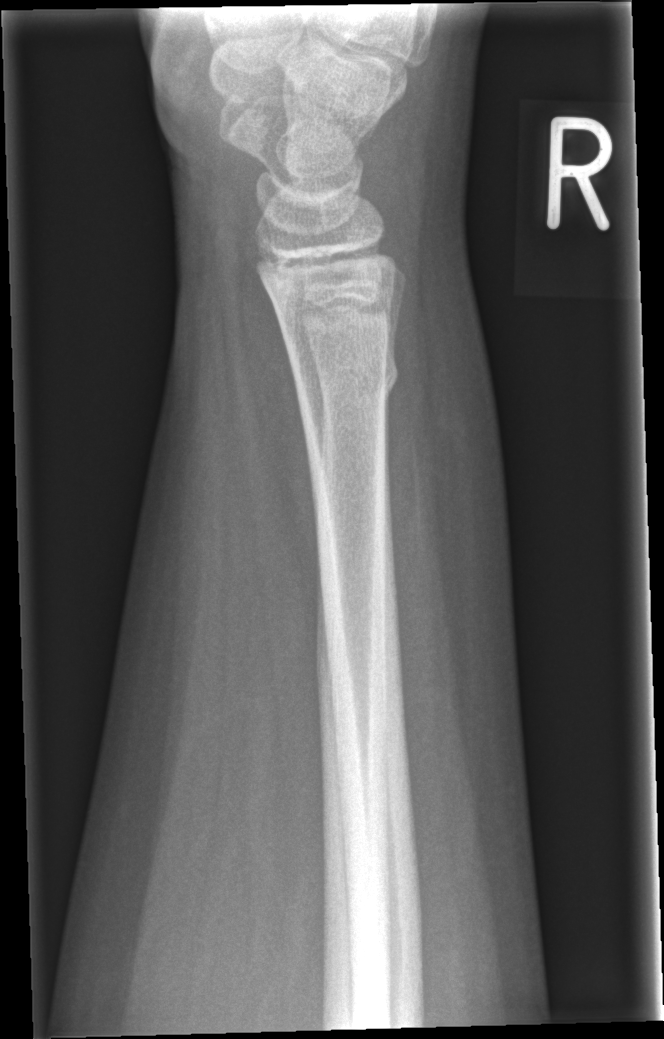
Right wrist XR; lat projection; pediatric patient (male, age 10.9); index exam:
Fracture — [x1=288, y1=343, x2=402, y2=416].
Fracture classified AO/OTA 23r-M/2.1.